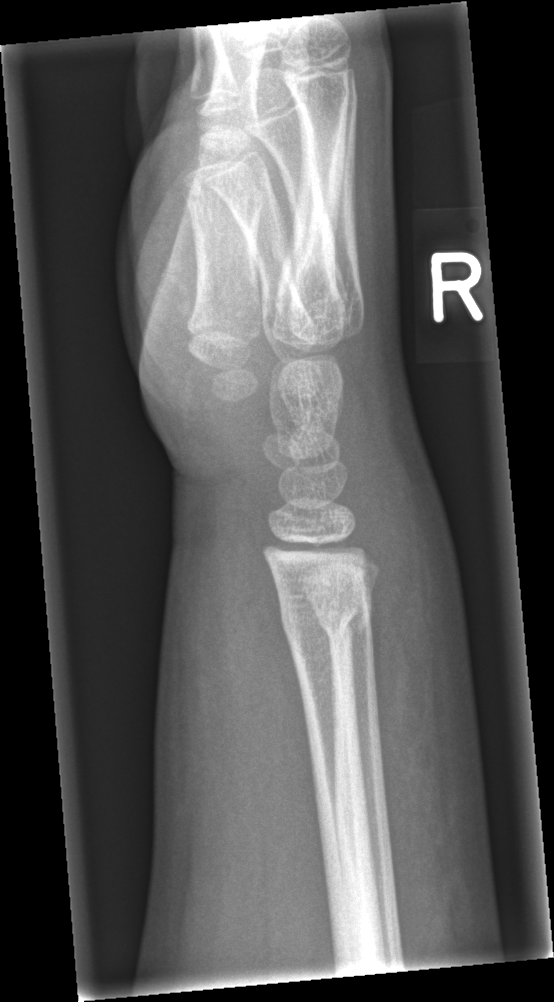
Rt plain radiograph of the wrist; lateral; female, 6.8 yo; presentation radiograph
FINDINGS — (pixel coordinates, top-left origin, xyxy) Bone fractures — [x1=283, y1=578, x2=366, y2=653], [x1=320, y1=589, x2=378, y2=652]. Soft tissue abnormality — [x1=137, y1=534, x2=321, y2=944] [x1=364, y1=420, x2=485, y2=903]. Pronator sign — [x1=237, y1=565, x2=325, y2=902].